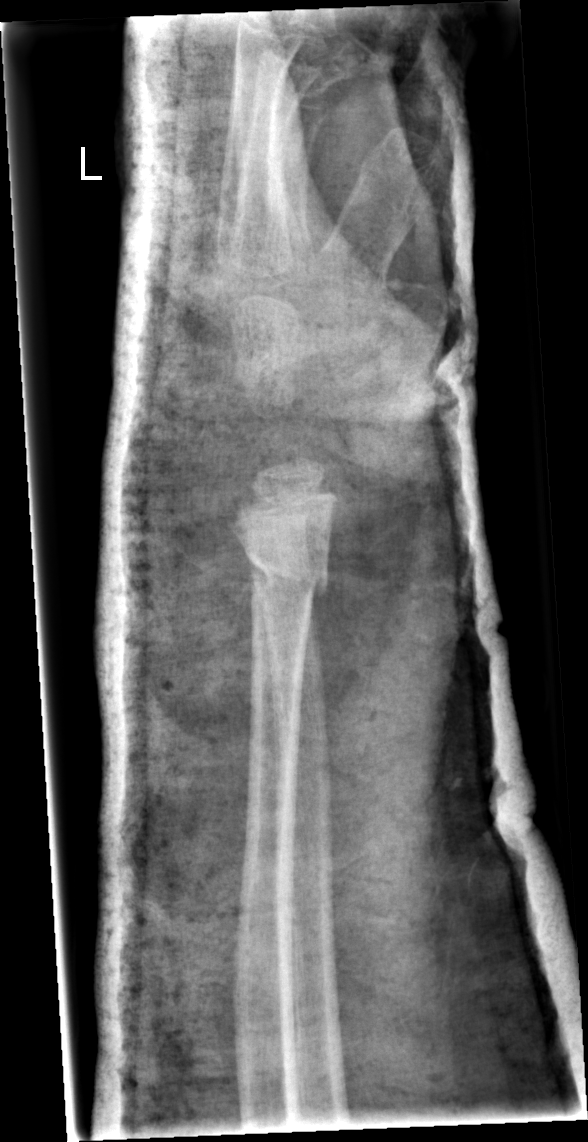
Left plain radiograph of the wrist; lat projection; pediatric patient (male, age 4.7); in cast; detector: Siemens —
Fx = 1 @ (239, 544, 333, 607)
AO classification = 23r-M/3.1; 23u-M/2.1